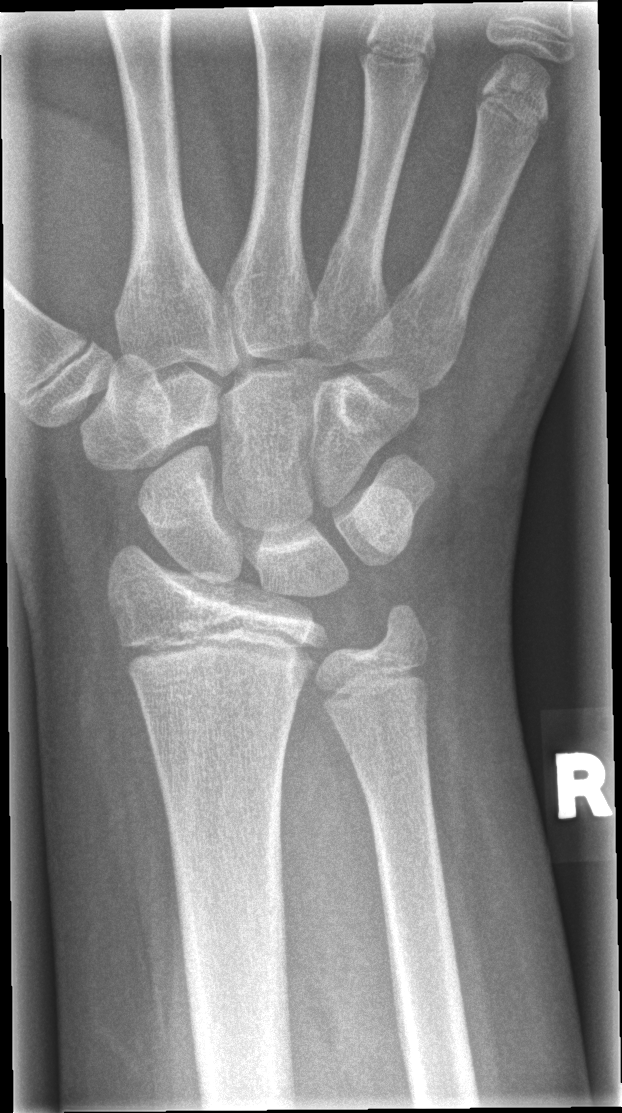
Right wrist X-ray, PA view
Q: Fracture present?
A: Fx: present but not clearly seen in this view